PA/AP; R wrist X-ray; 17.7-year-old boy
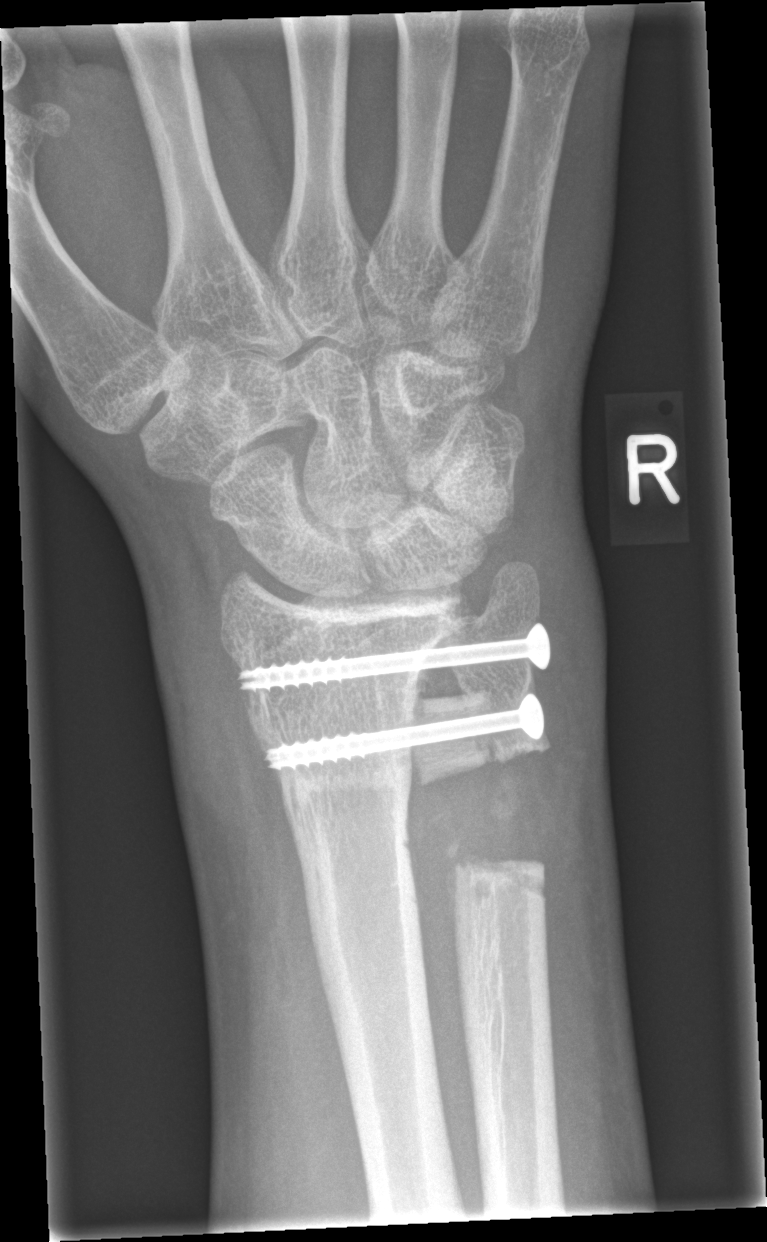 (coordinates are [x1, y1, x2, y2] in image pixels)
Q: Locate any hardware.
A: Hardware identified at 233,616,555,777
Q: Any bone anomaly?
A: One bone anomaly at 387,657,571,893
Q: Fracture present?
A: No Fx annotated